Rt wrist X-ray · posteroanterior projection · detector: Siemens: 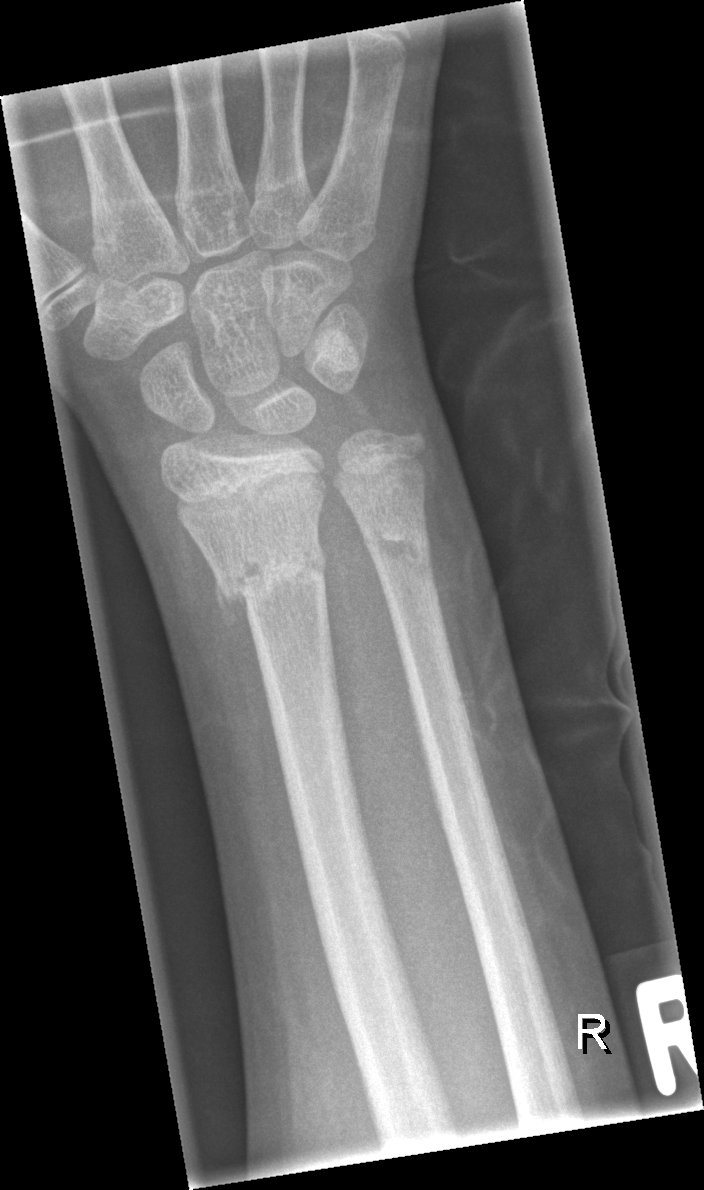 Q: Locate any fractures.
A: Two bone fractures at (201, 529, 331, 618), (354, 501, 440, 592)
Q: AO code?
A: Fracture classified AO/OTA 23-M/3.1